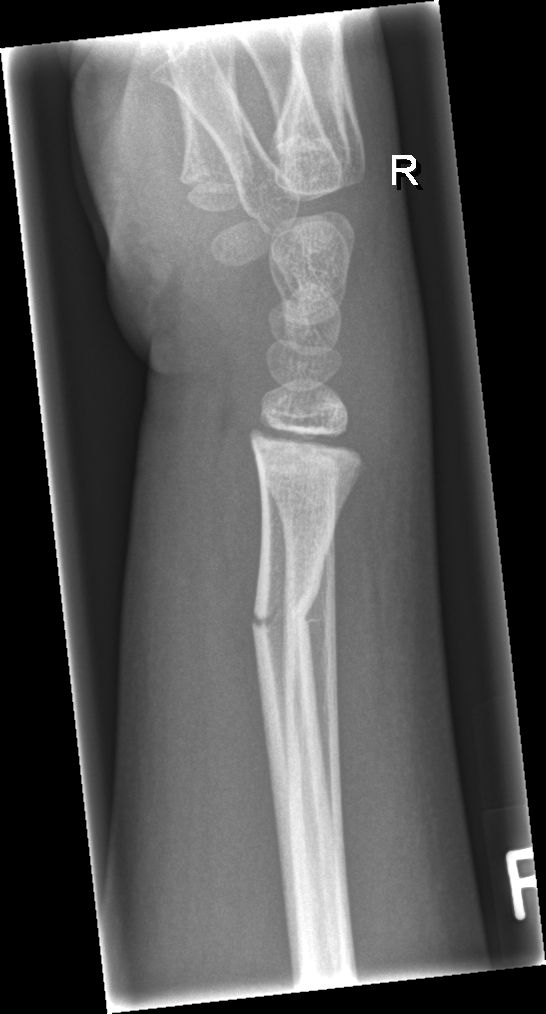 R wrist radiograph; lateral view; age 7.3 y, male; index exam; detector: Siemens:
bone fracture = bbox(250, 574, 324, 650)
AO classification = 23r-M/3.1
soft-tissue swelling = bbox(347, 212, 435, 557)